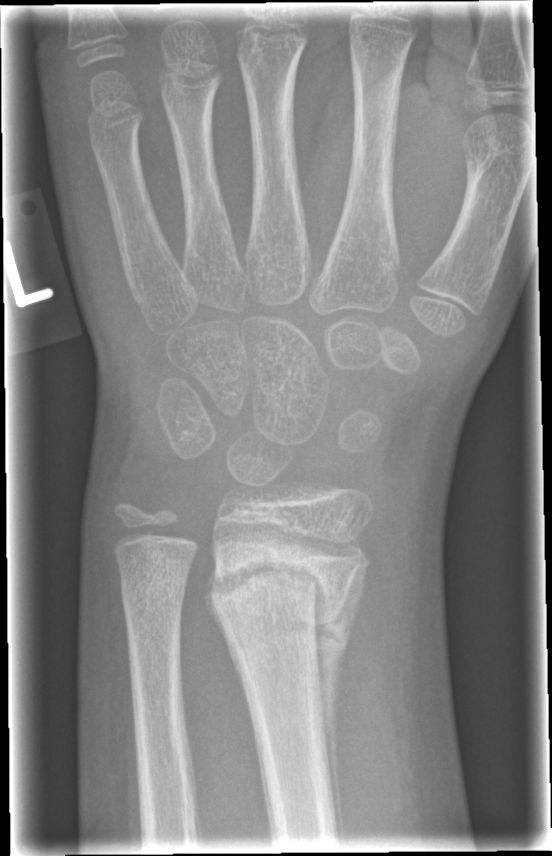

AP · L wrist X-ray · pediatric patient (male, age 8.9).
Periosteal new bone: [x1=313, y1=560, x2=369, y2=847], [x1=205, y1=566, x2=249, y2=710].
Bone fracture: [x1=204, y1=542, x2=361, y2=642] [x1=119, y1=560, x2=191, y2=611].
Decreased bone density (osteopenia).